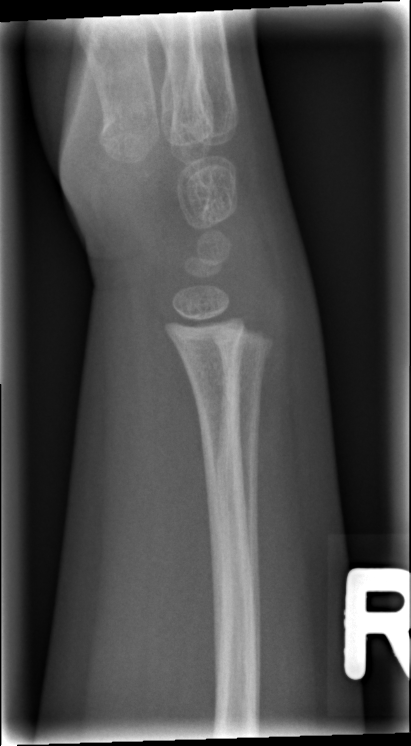
Right wrist plain radiograph of the wrist | lat | 3-year-old girl.
Q: Any fracture seen?
A: No Fx annotated